PA/AP projection | Lt plain radiograph of the wrist | pediatric patient (male, age 7.4) —

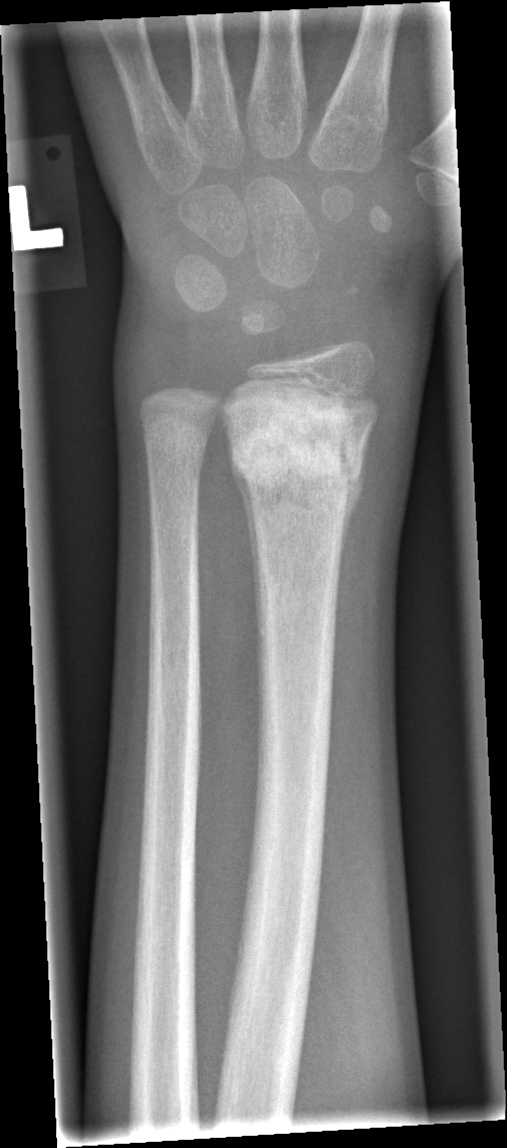
ao: 23-M/2.1
fracture: 2 @ 223 390 381 511; 138 415 214 472
osteopenia: present
periostealreaction: 2 @ 228 435 267 692; 338 420 375 579